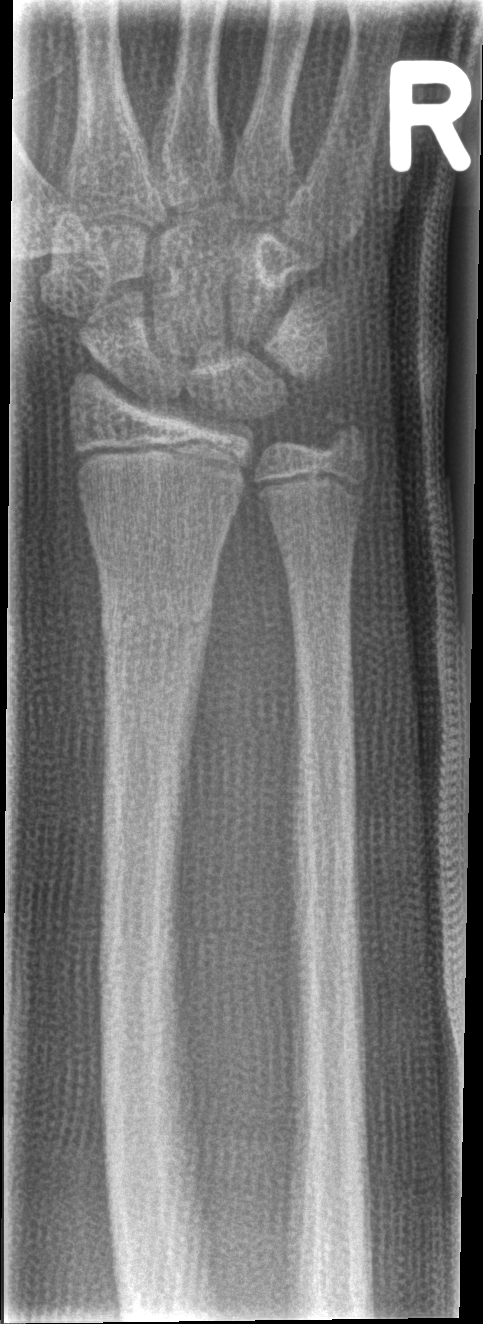 R pediatric wrist radiograph · AP projection · 12.8y F · 483x1324 —
{
  "ao": "23r-M/3.1; 23u-E/7",
  "fracture": "2 @ [x1=93, y1=578, x2=218, y2=657] [x1=316, y1=405, x2=375, y2=467]"
}